Right wrist pediatric wrist radiograph | lateral projection | acquired on Siemens:
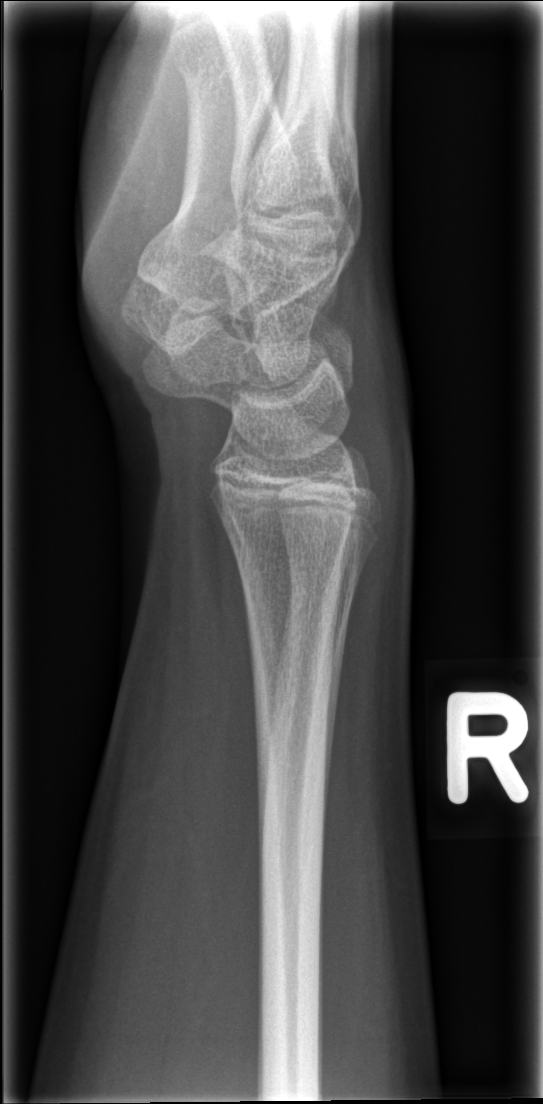 Fracture: none labeled